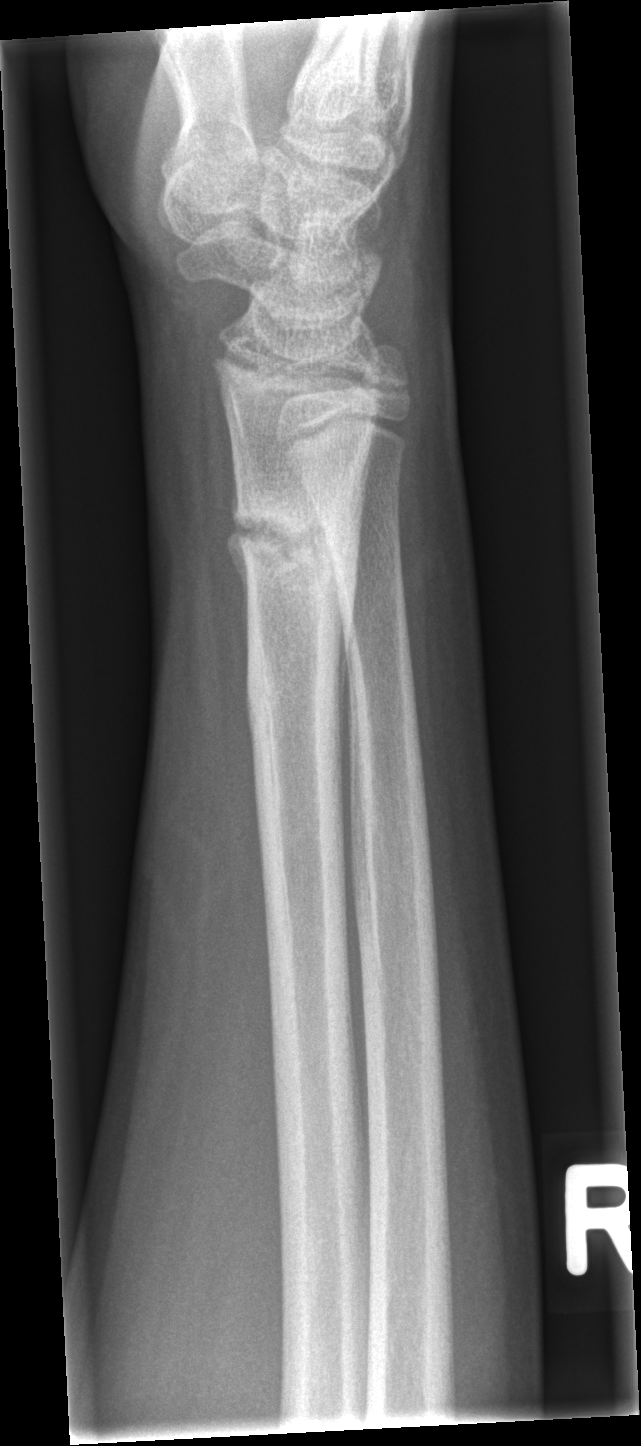

Lat view | right wrist radiograph.
periosteal reaction: <334,419>-<375,750>, <224,453>-<258,674>
fracture: 2 @ <223,472>-<358,593>; <358,340>-<416,402>